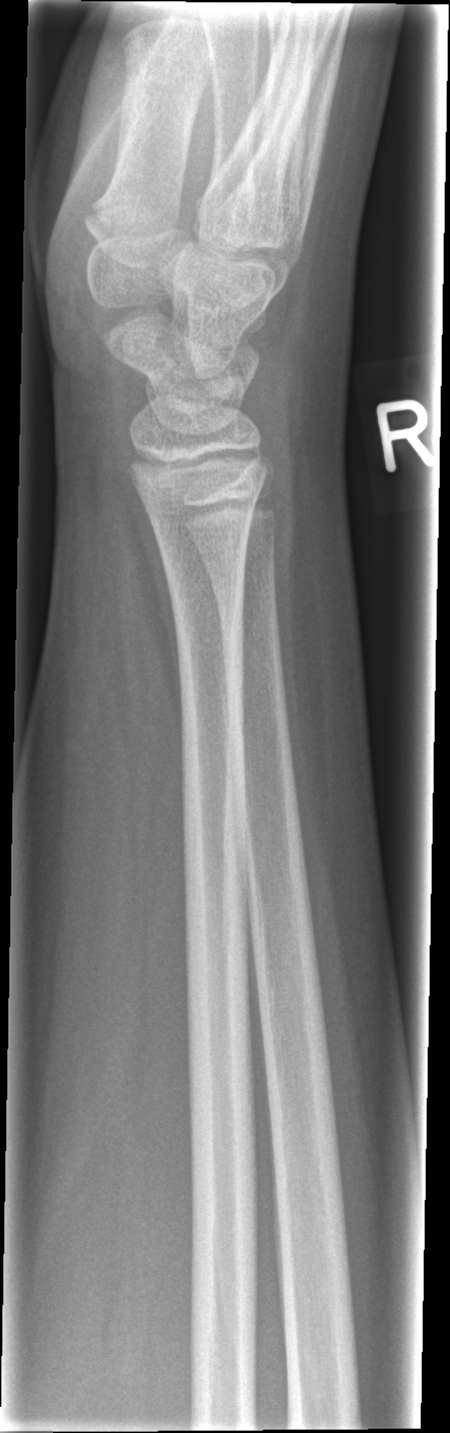

R pediatric wrist radiograph; lateral; presentation radiograph; detector: Siemens:
{
  "fracture": "none labeled"
}